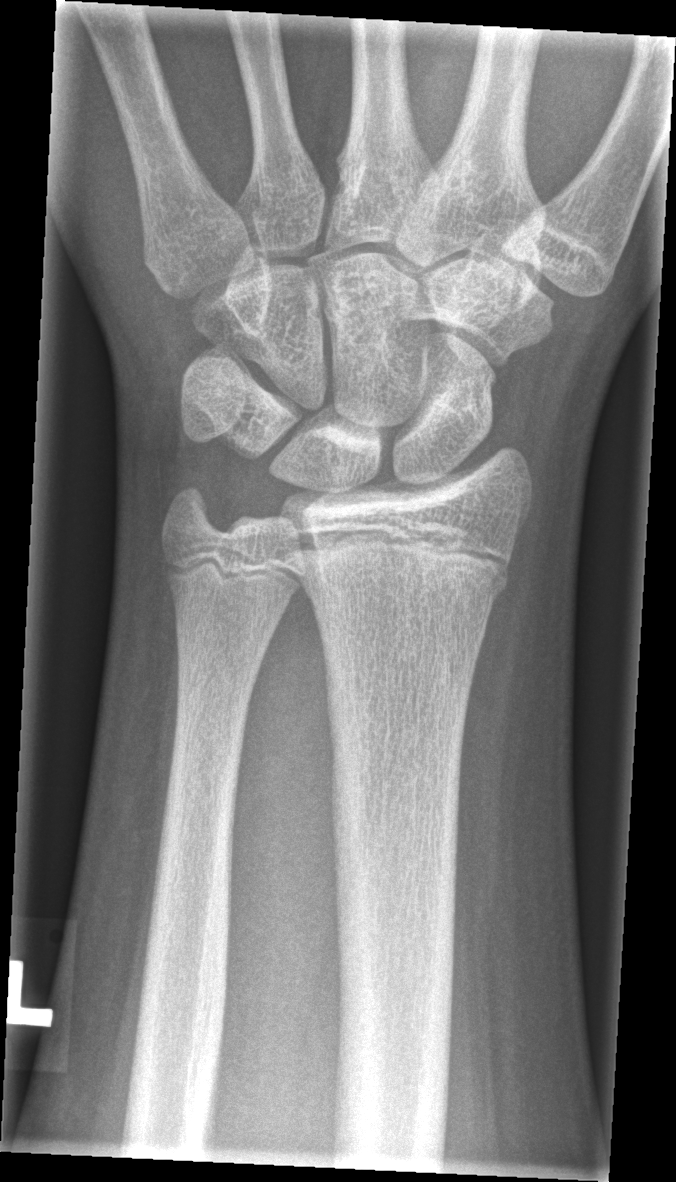
Left wrist plain film | AP view | 97.3 mm image width:
Fracture classified AO/OTA 23r-E/2.1. Fracture — (left=302, top=540, right=514, bottom=617).